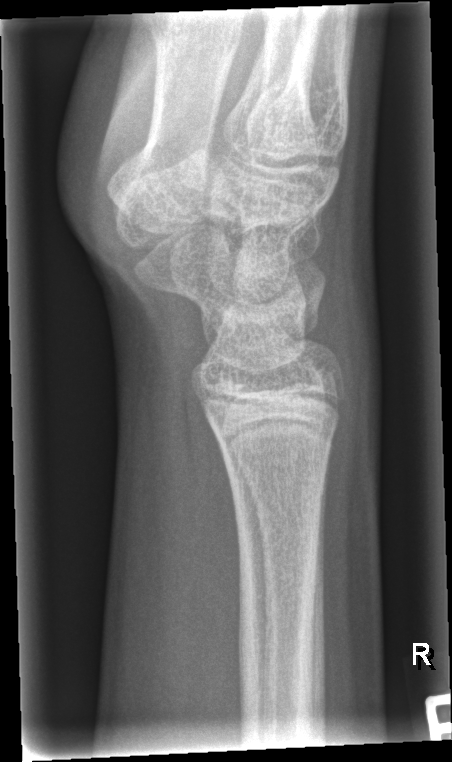 Right wrist radiograph | lateral view | Siemens
fracture: none labeled